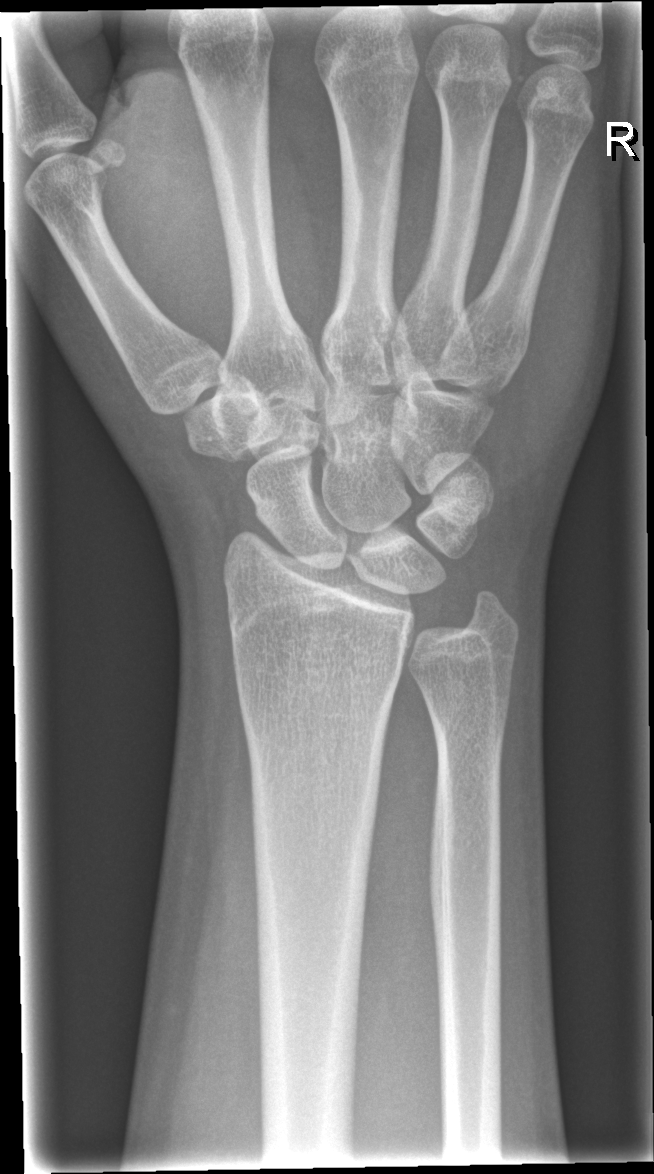

Right wrist X-ray | AP.
FINDINGS — Fracture: none labeled.